Lat view | left wrist radiograph | image size 504x1154.
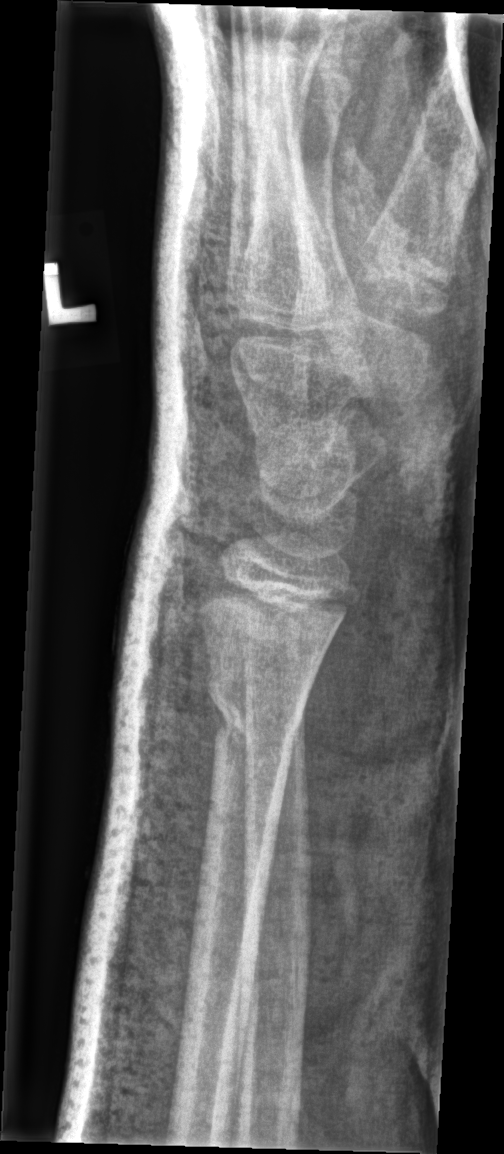

Fracture = (203, 673, 313, 769)
AO/OTA = 23r-M/3.1; 23u-E/7